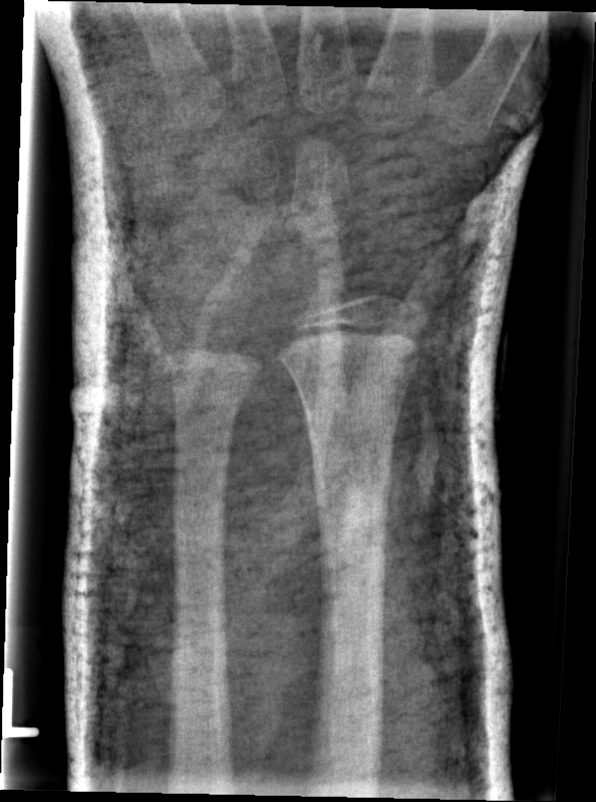
Left wrist X-ray, PA/AP, 5.6y M, cast in situ, acquired on Siemens, 596 x 802 px:
• Pixel coordinates, top-left origin, xyxy.
• Fracture: 310,448,398,516.